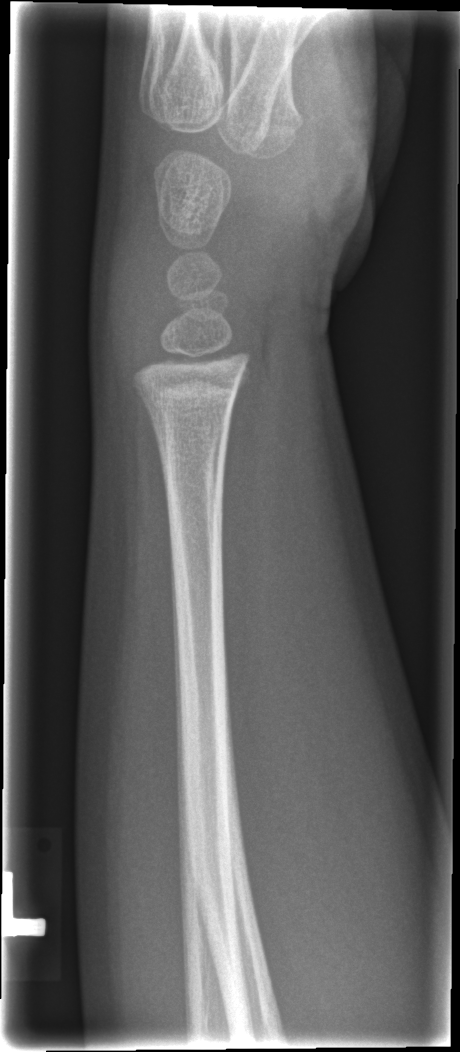 Lateral view; L wrist plain film:
Q: Is there a fracture?
A: Fx: none